Lat | Lt wrist XR | imaged through cast | Siemens | 422x962 —

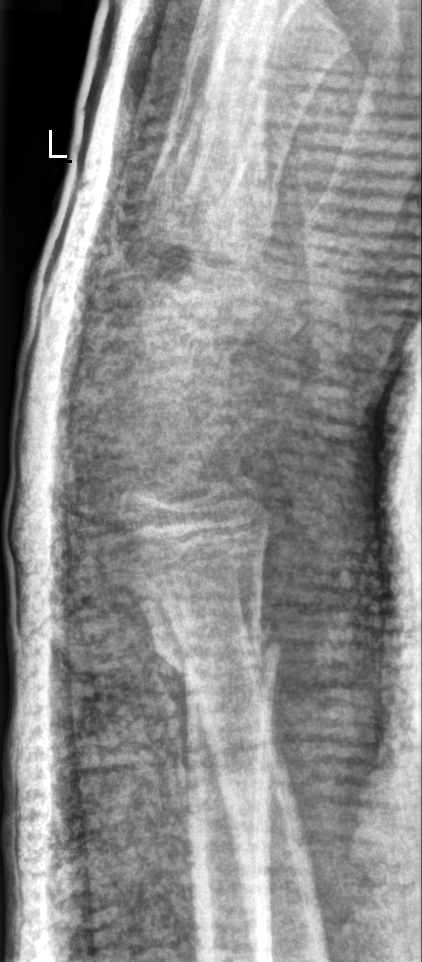 * Coordinates are [x1, y1, x2, y2] in image pixels.
* Bone fracture: <150,620>-<284,682>.
* AO code 23r-M/3.1; 23u-E/7.